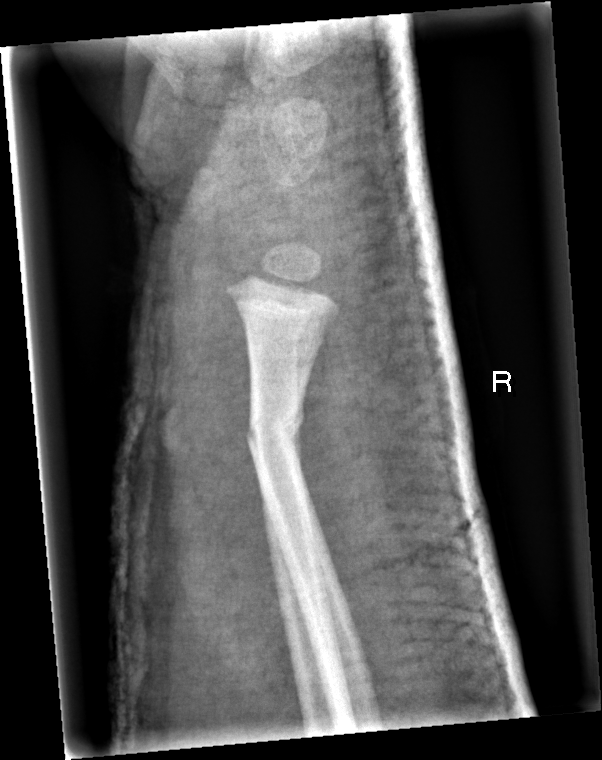 Rt wrist radiograph; lat projection; in cast
(boxes as x1,y1,x2,y2 (top-left / bottom-right, pixel units))
AO/OTA = 23r-M/3.1; 23u-M/2.1
Fracture = (left=245, top=397, right=308, bottom=463)